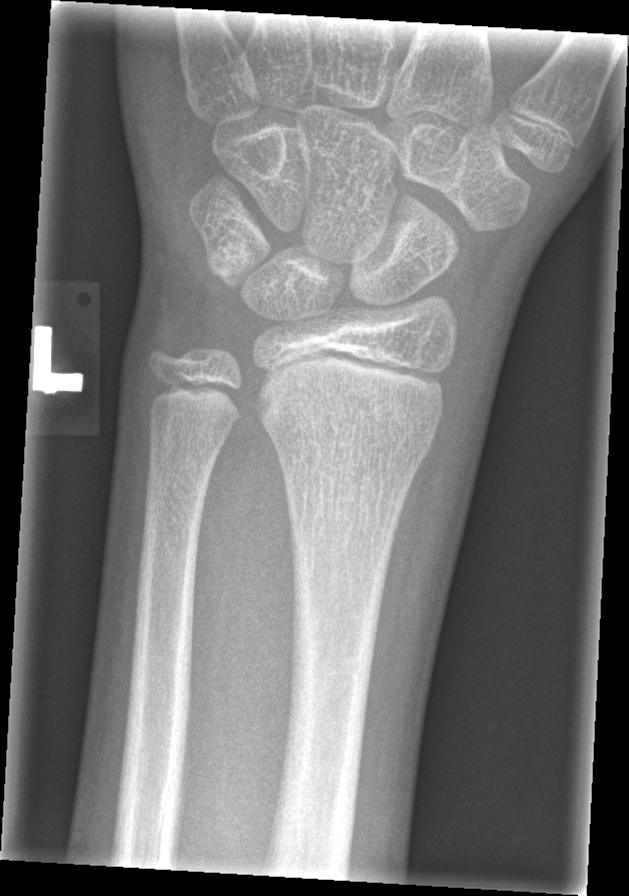
PA/AP | left wrist pediatric wrist radiograph | acquired on Siemens —
FINDINGS: Fracture — [256, 388, 446, 472]. AO/OTA classification: 23r-M/2.1.